Frontal view; L wrist X-ray; pediatric patient (boy, age 7.2).
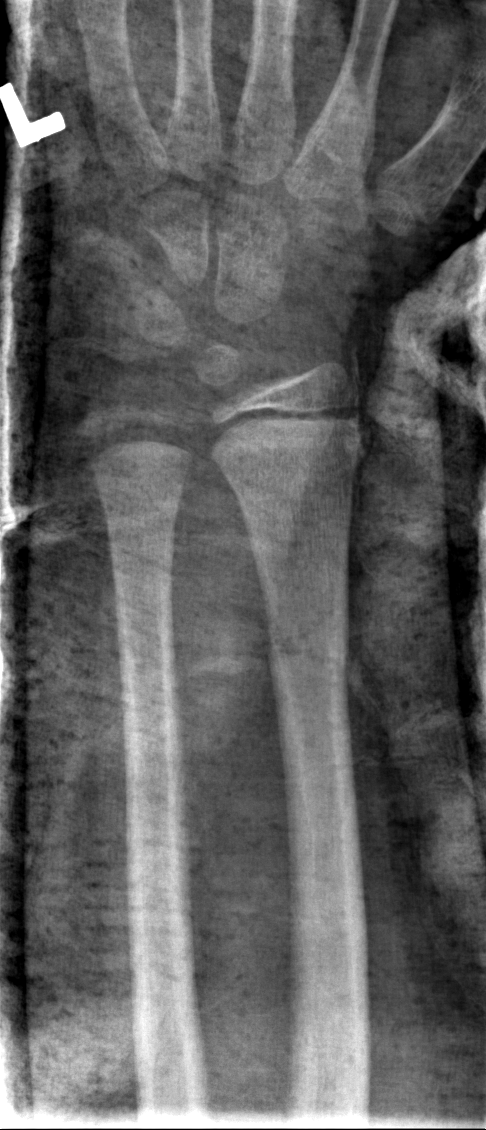 ao: 22r-D/2.1
fracture: (263, 623, 354, 687)